Lat projection | Rt wrist plain film | follow-up 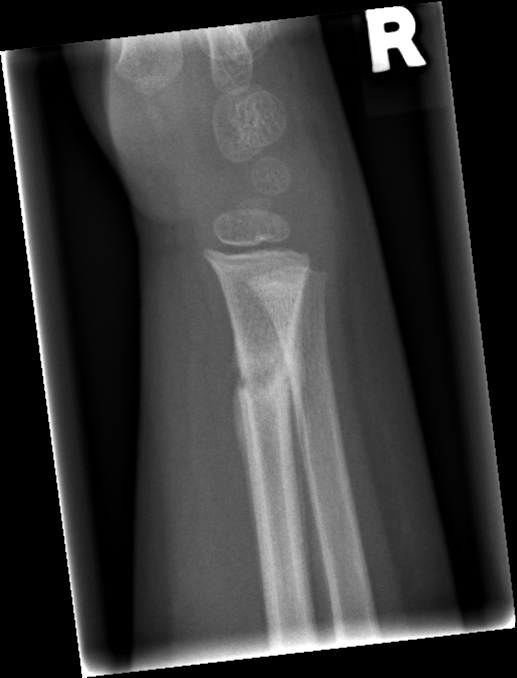

• Pixel coordinates, top-left origin, xyxy.
• Fracture classified AO/OTA 23r-M/3.1.
• Fracture — (left=232, top=336, right=300, bottom=415).
• Periosteal thickening identified at (left=233, top=387, right=249, bottom=479).